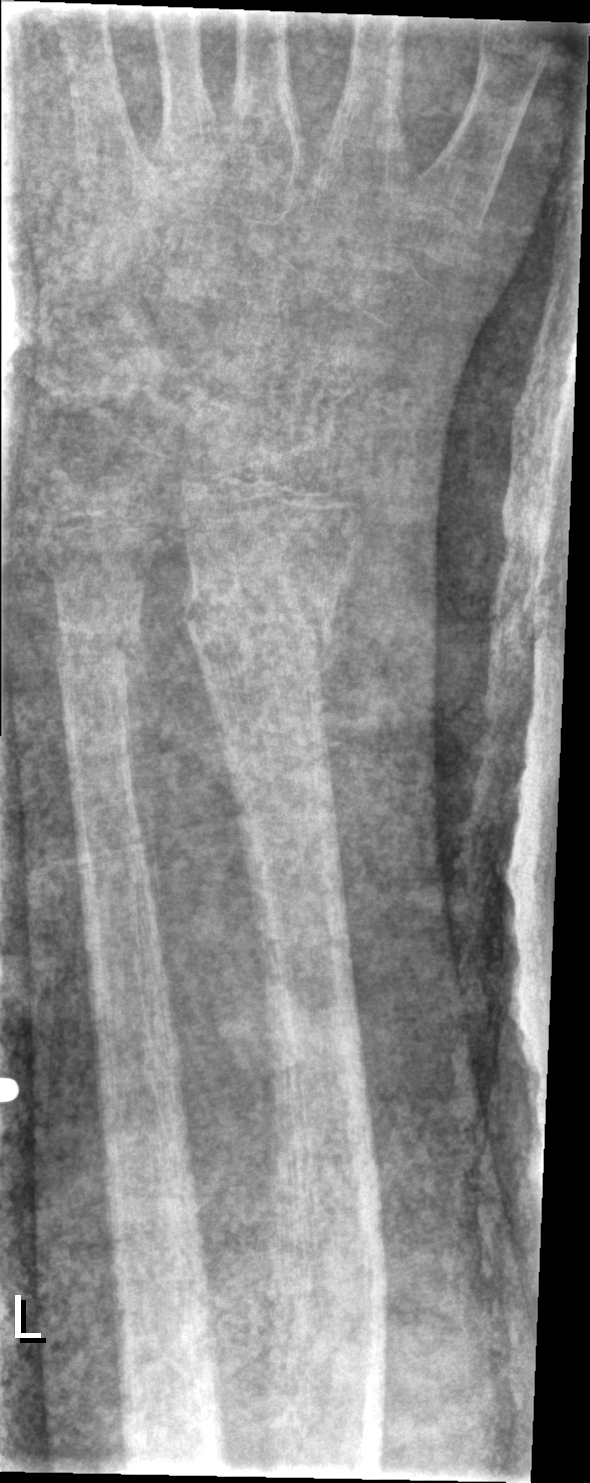 L wrist radiograph · frontal view · follow-up study · Siemens —
FINDINGS: (boxes as x1,y1,x2,y2 (top-left / bottom-right, pixel units)) AO code 23-M/3.1. Bone fractures — (187, 539, 357, 682), (46, 592, 148, 694).